Lat view | right wrist radiograph | pediatric patient (female, age 12.1).

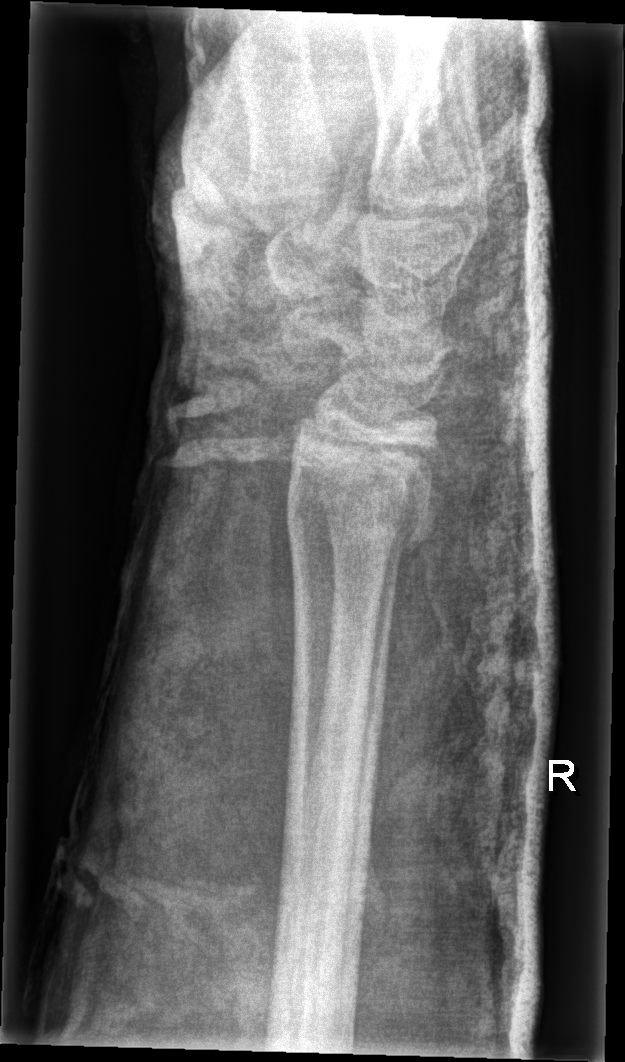

  # bounding boxes in image-pixel xyxy
  fracture: (left=282, top=433, right=439, bottom=560)
  ao: 23r-M/3.1; 23u-E/7